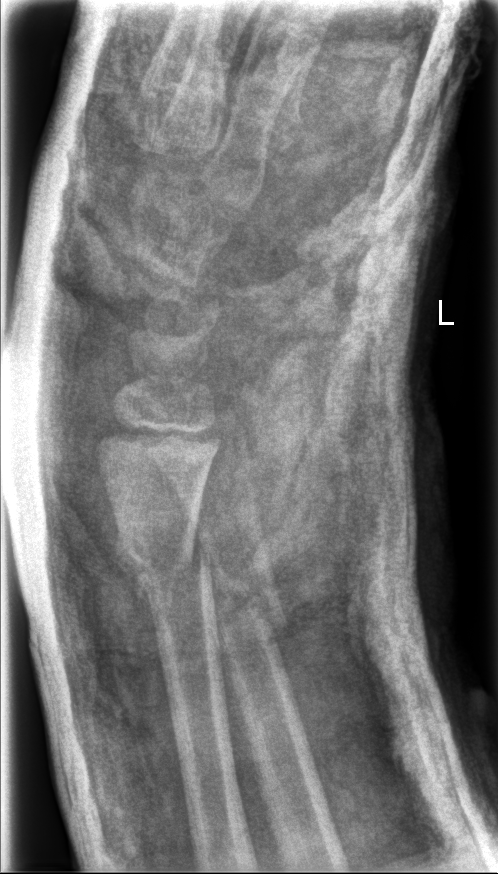

Lt pediatric wrist radiograph · lateral projection · subsequent exam · acquired on Siemens:
AO/OTA classification: 23-M/3.1.
Fractures — [116, 524, 219, 613]; [208, 572, 291, 659].